Lat projection; left wrist radiograph

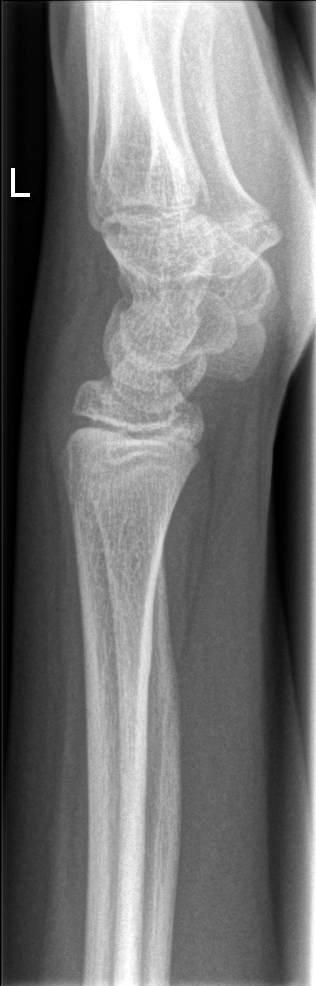 Q: Any fracture seen?
A: Fx: none